PA, Rt pediatric wrist radiograph, image size 669x1194.
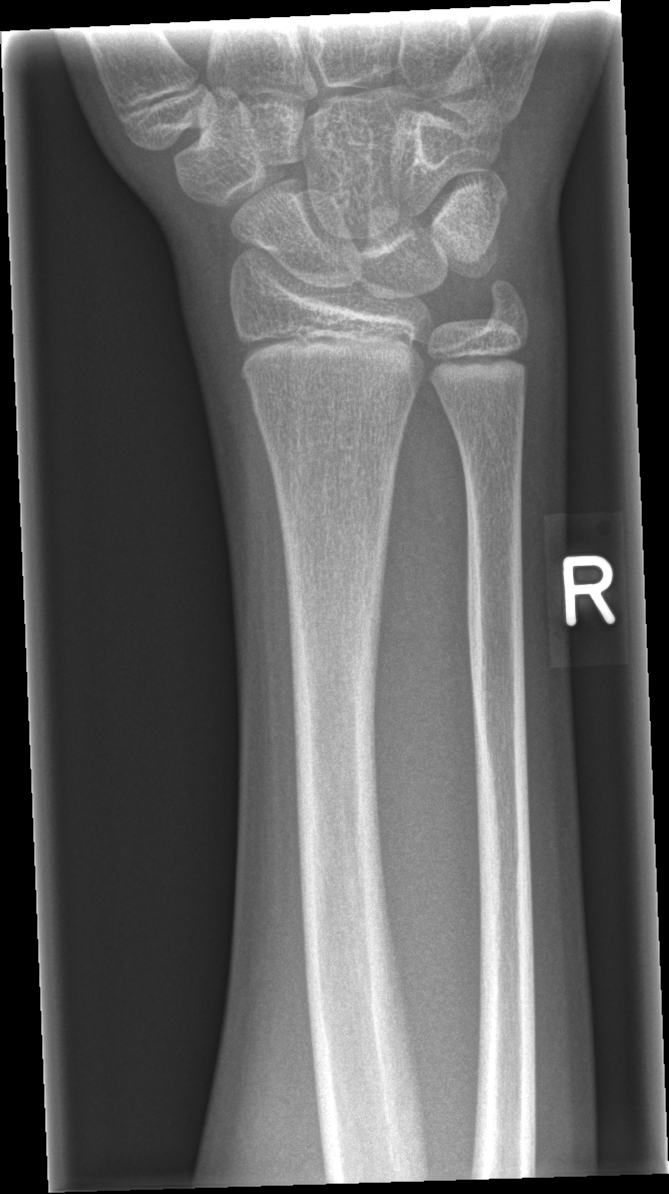 fracture = none labeled